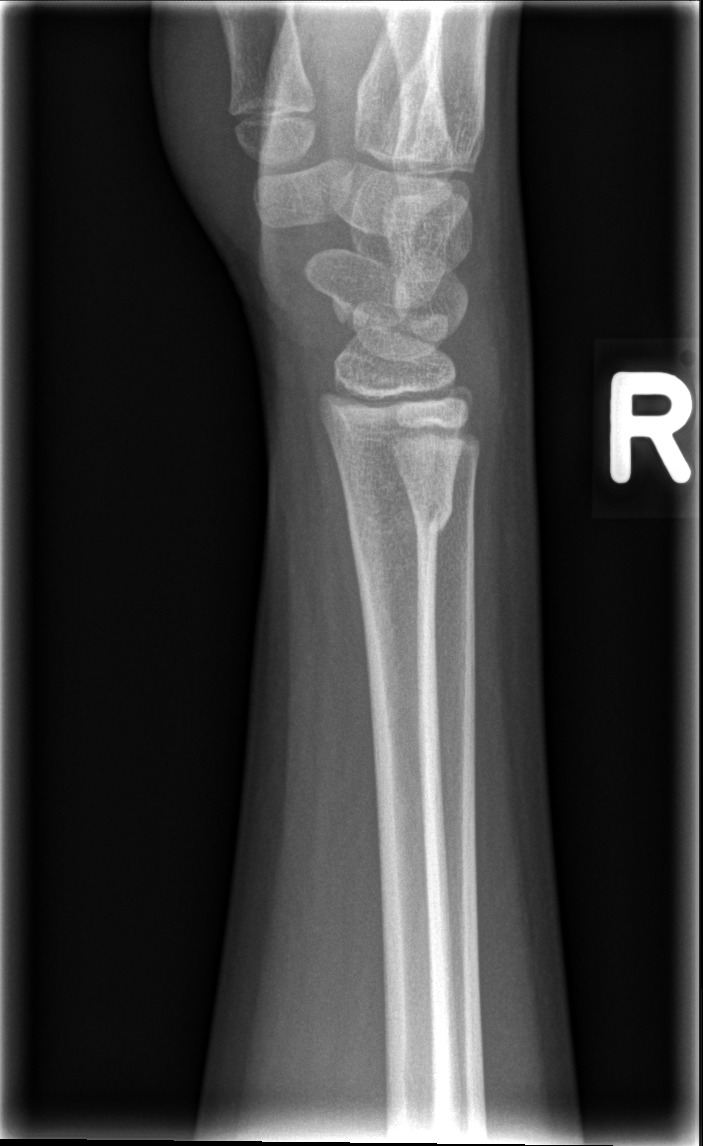

Lateral, R plain radiograph of the wrist, 11.6-year-old male, presentation radiograph, 703x1146.
Fracture = 1 @ bbox(344, 478, 455, 555)